Right wrist X-ray, frontal view, 13.3-year-old male.

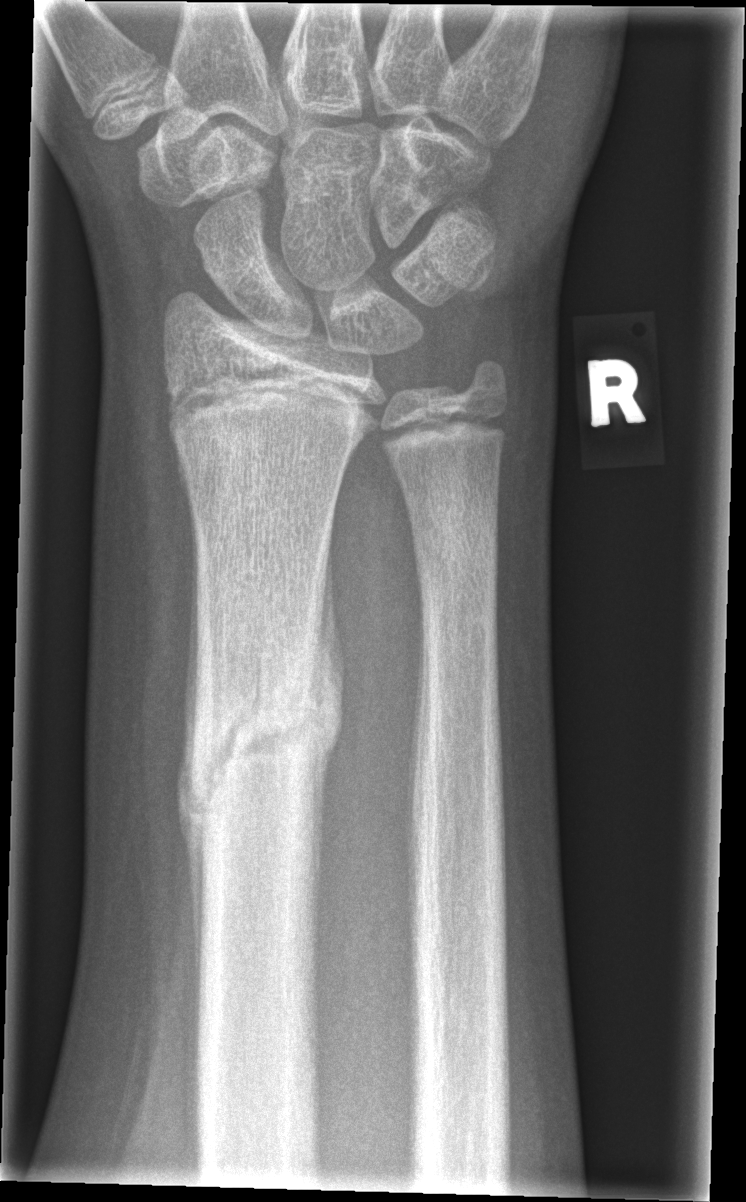 AO code = 22r-D/2.1
Osteopenia = present
Bone fracture = 1 @ [178, 667, 335, 836]
Periosteal new bone = [180, 551, 216, 999], [309, 531, 346, 901]